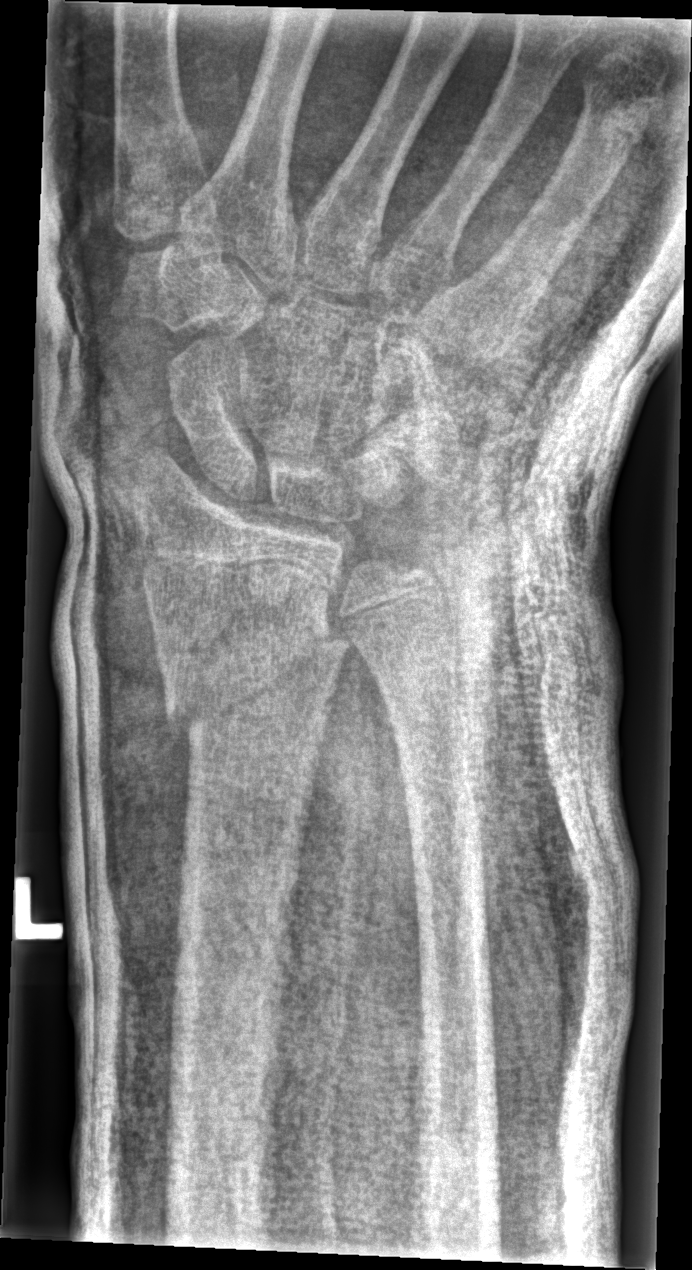 AP | L plain radiograph of the wrist | 16-year-old boy | follow-up study | imaged through cast —
(pixel coordinates, top-left origin, xyxy)
Fx = 1 @ (160, 619, 347, 750)